PA; right pediatric wrist radiograph; index exam:
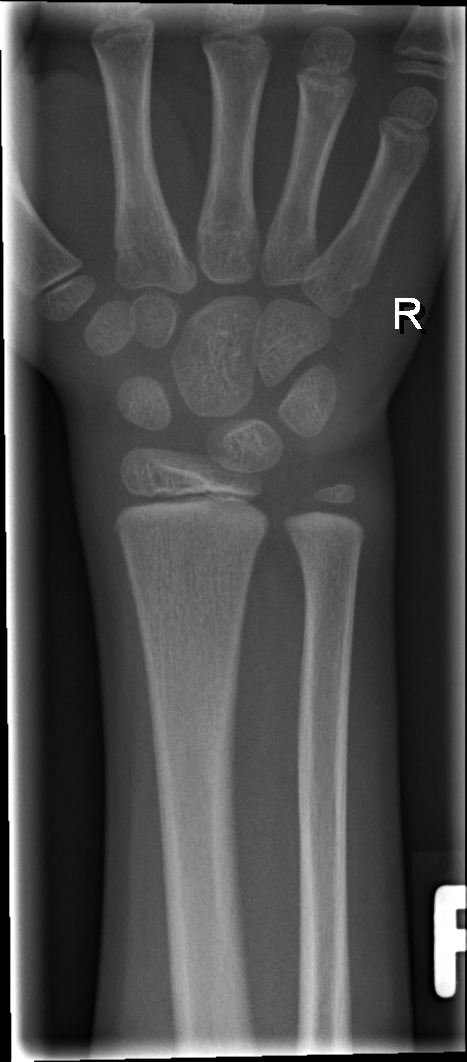
No fracture bounding box.